Rt wrist plain film | frontal view | female, 6.7 yo.

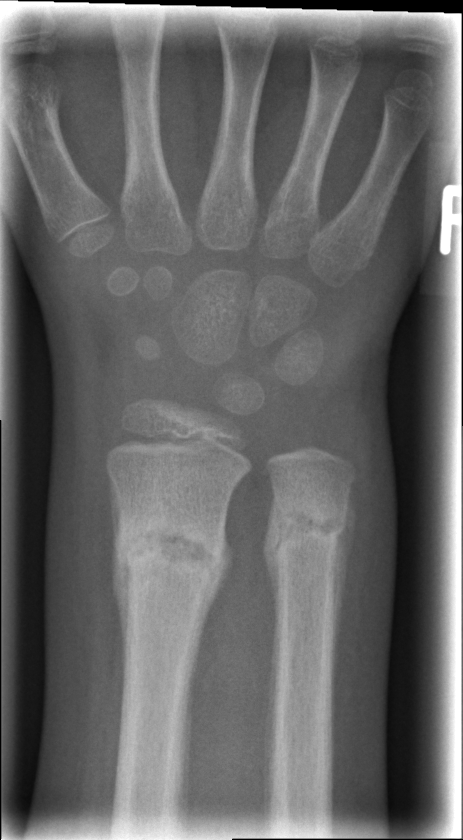 AO code 23-M/3.1. Two Fx at bbox(107, 497, 232, 610), bbox(261, 490, 358, 580).